PA/AP projection, L pediatric wrist radiograph, 76.3 mm image width

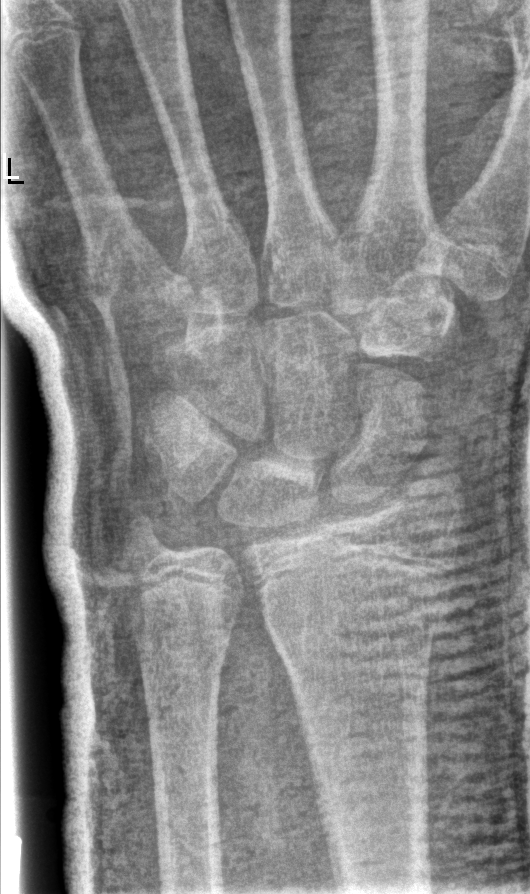 Fracture — [x1=262, y1=564, x2=462, y2=644].